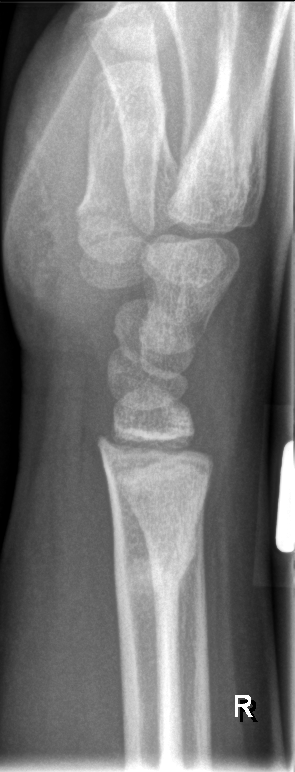
Lat projection · right wrist pediatric wrist radiograph · pediatric patient (boy, age 9.9)
{
  "ao": "23r-M/2.1",
  "fracture": "1 @ 110 535 199 608"
}